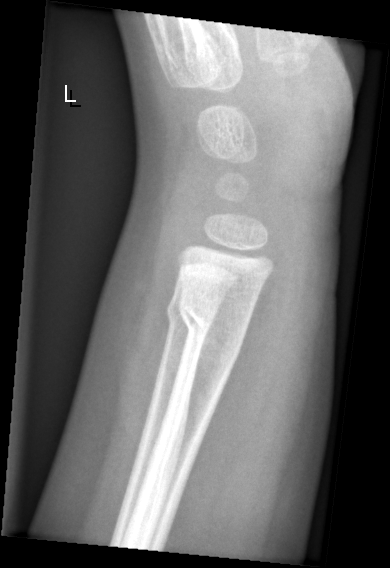

Lat projection; Lt wrist radiograph
• Fractures — 177 288 252 361; 165 298 215 340.